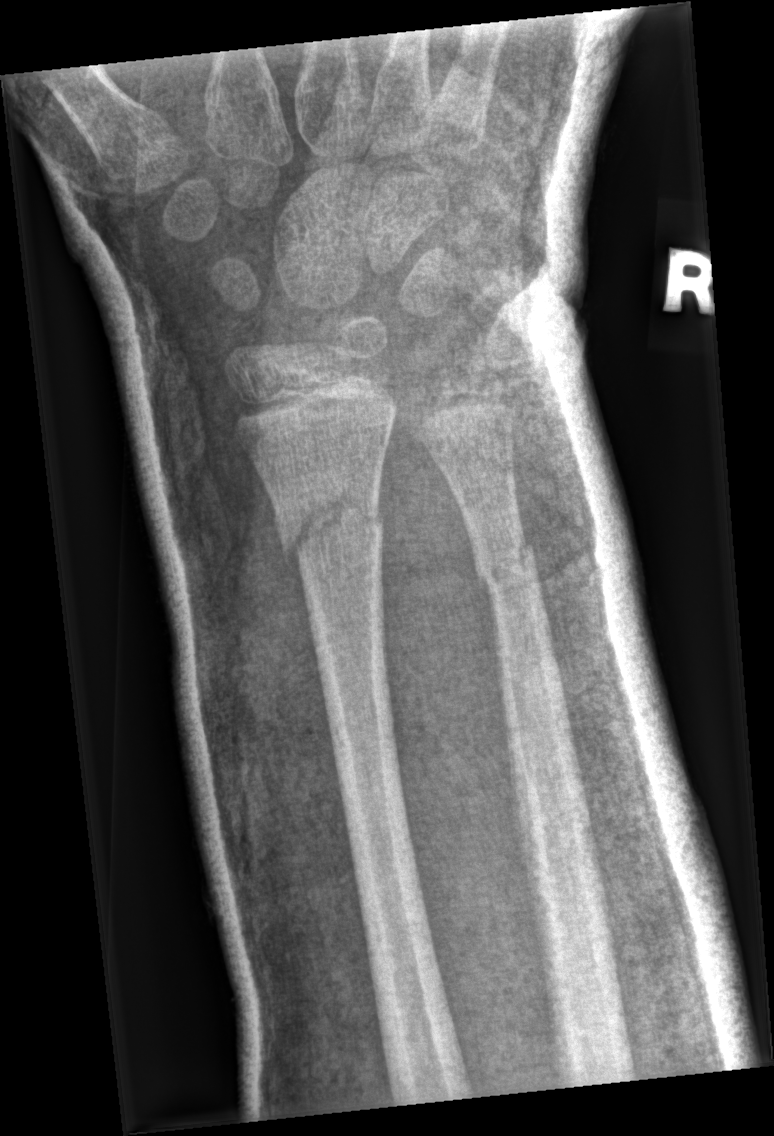

Rt pediatric wrist radiograph | AP | age 9.3 y, boy | follow-up study | imaged through cast:
(bounding boxes in image-pixel xyxy)
Q: AO code?
A: AO/OTA classification: 23-M/3.1
Q: Any fracture seen?
A: Bone fracture: (left=278, top=483, right=387, bottom=577), (left=472, top=527, right=544, bottom=601)